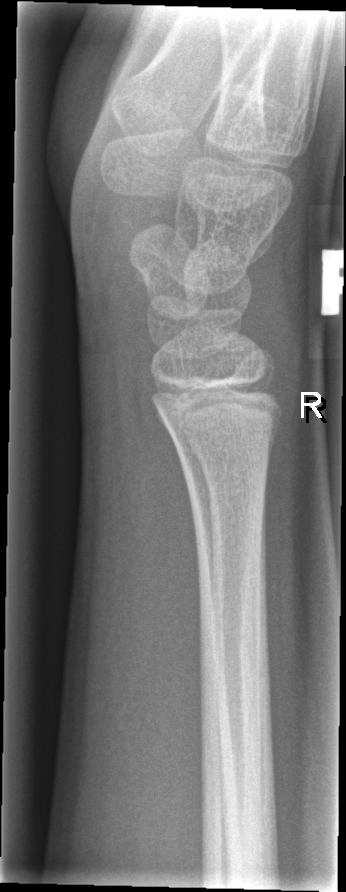
Lat, right wrist radiograph.
bone fracture: none labeled